Posteroanterior projection | Lt wrist plain film: 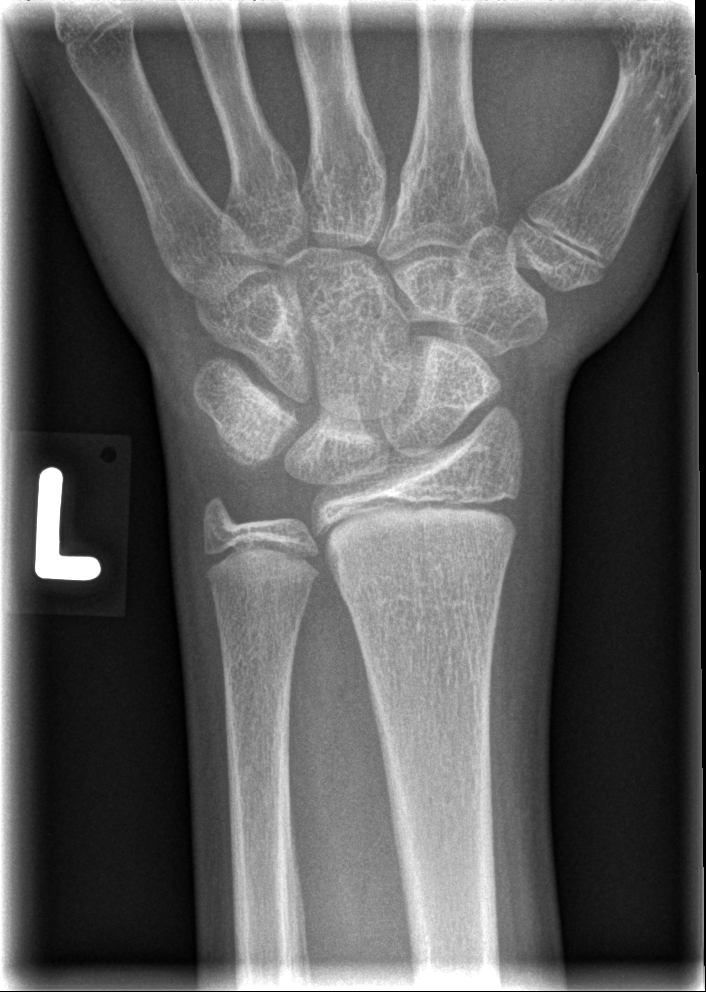
AO code: 23r-M/2.1
Fx: present but not clearly seen in this view